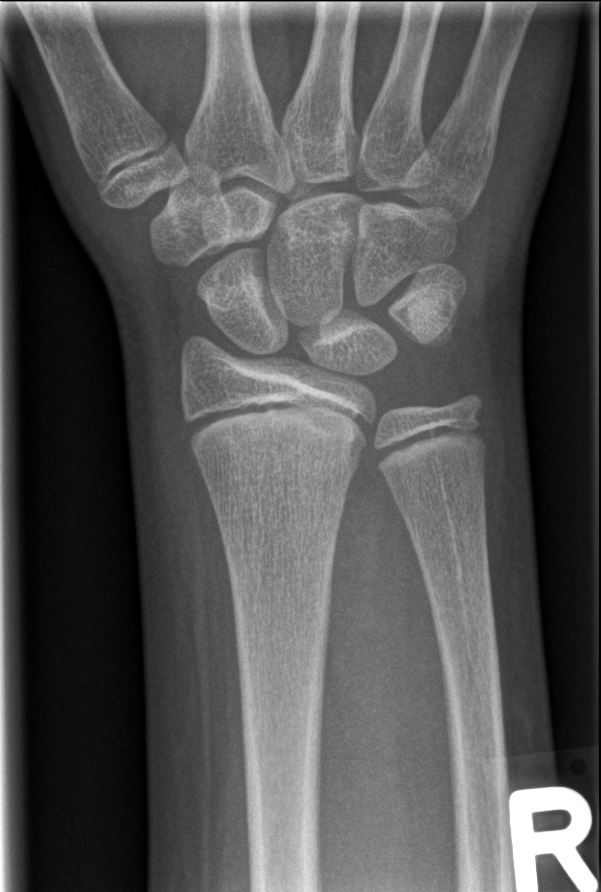

Right wrist radiograph · PA/AP —
{"_coords": "bounding boxes in image-pixel xyxy", "ao": "23r-M/2.1", "fracture": "(191, 444, 368, 488)"}